Left plain radiograph of the wrist · posteroanterior · 7y M · Siemens —
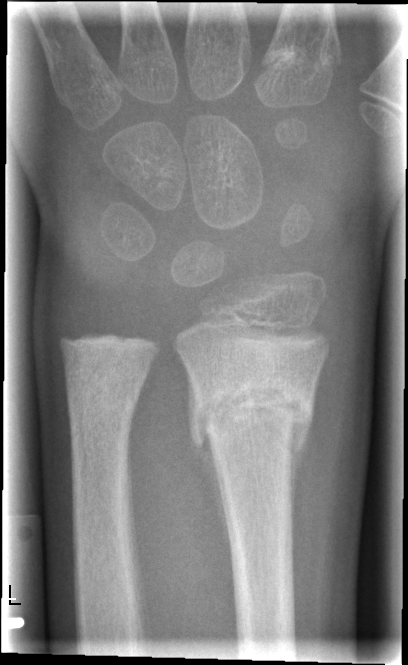
• Pixel coordinates, top-left origin, xyxy.
• Reduced bone mineral density.
• Fx identified at [183, 368, 320, 453] [59, 361, 147, 427].
• Periosteal thickening identified at [178, 353, 235, 570], [288, 409, 313, 539].